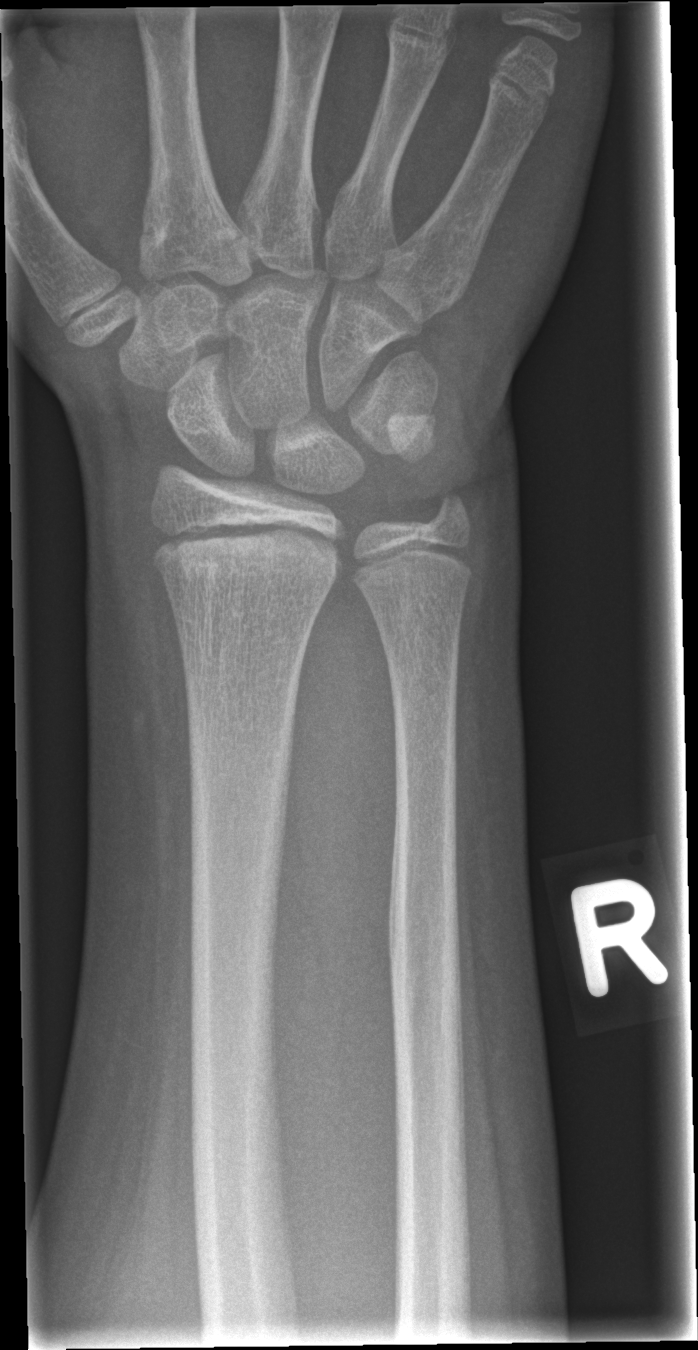
Rt plain radiograph of the wrist · PA/AP · 12.7y M · initial study · 698 by 1350 pixels:
Fx: present but not clearly seen in this view. AO/OTA classification: 23r-E/2.1.